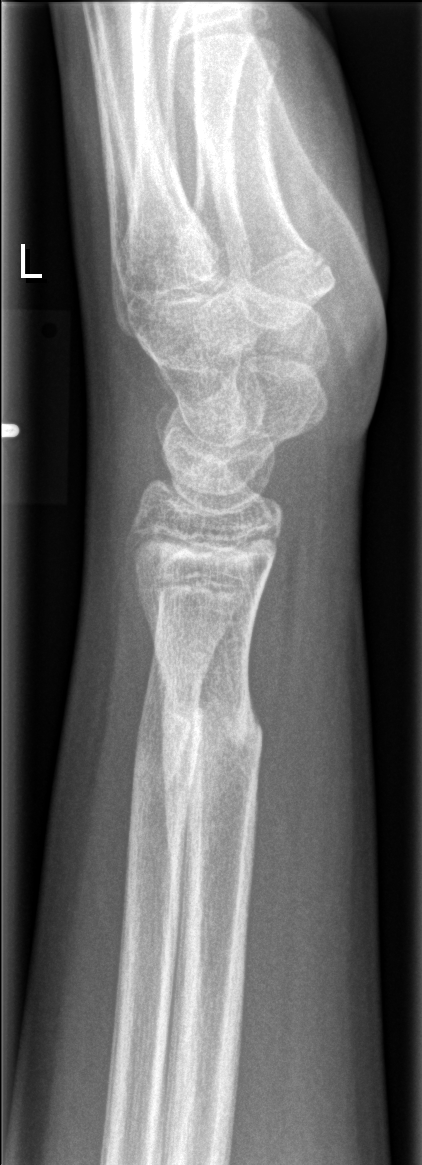
Lateral view; left wrist X-ray; subsequent exam:
Bone fractures — (157, 691, 271, 772) (131, 697, 204, 787). Fracture classified AO/OTA 23-M/3.1; 23u-E/7. Decreased bone density (osteopenia).